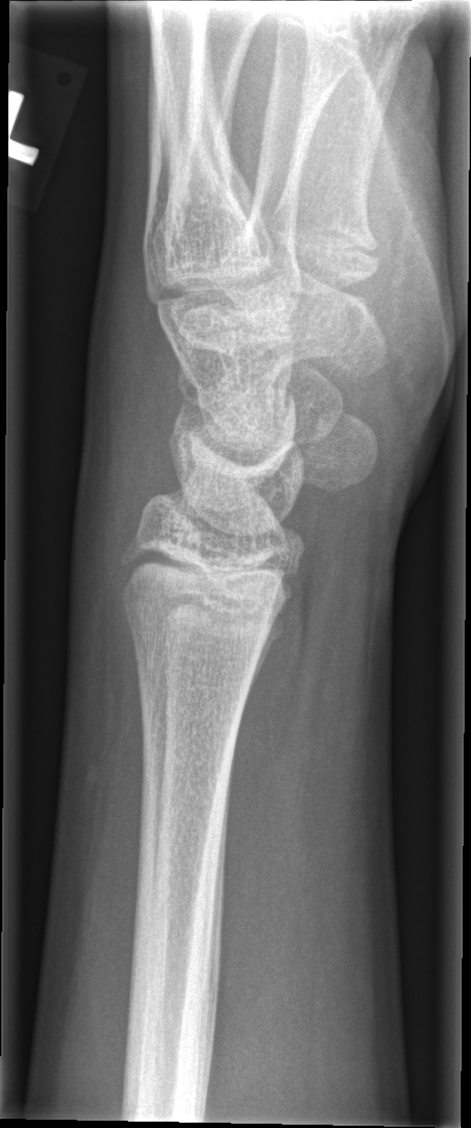

Left wrist radiograph · lat projection · boy, 13.8 yo · image size 471x1128 —
Fracture: none labeled.